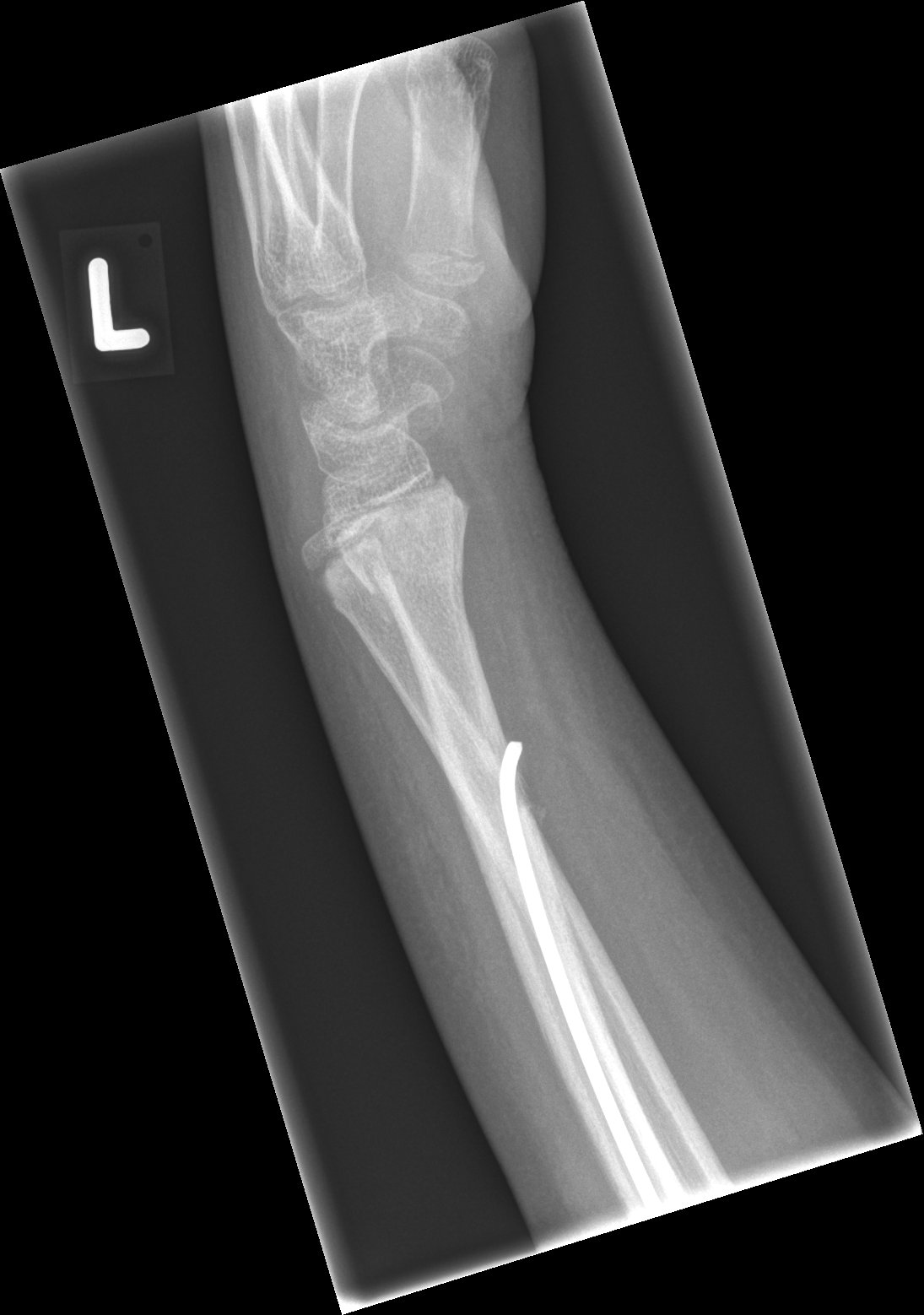
L wrist radiograph, lateral view, image size 924x1315 —
• AO/OTA classification: 23r-E/2.1; 23u-M/2.1.
• One hardware at 497,738,668,1217.
• Two Fx at 336,469,473,603
  311,533,397,620.